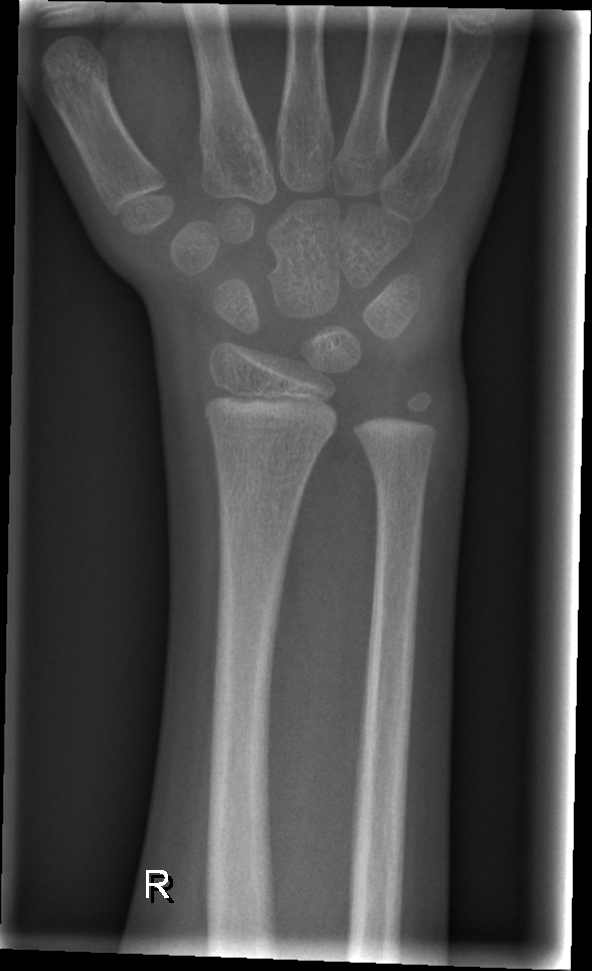 PA, right pediatric wrist radiograph, girl, 6.2 yo, 592 by 971 pixels.
FINDINGS: No fracture labeled.